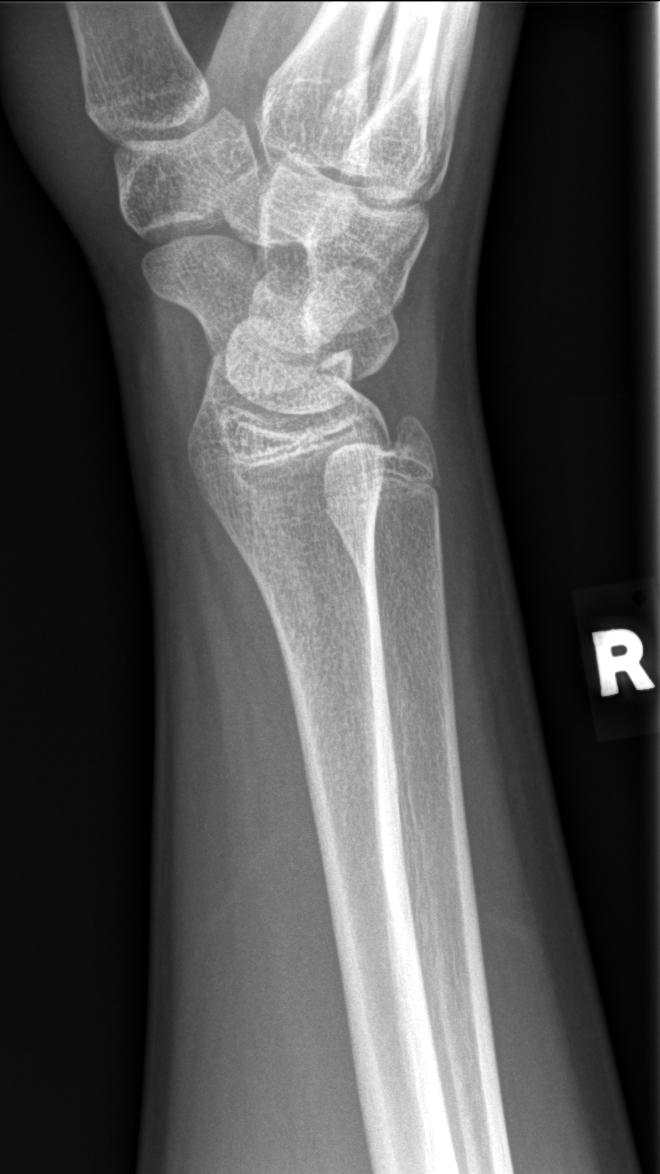

Lat projection | right pediatric wrist radiograph | age 14.6 y, male | initial study | image width 95.0 mm.
Fx: none.